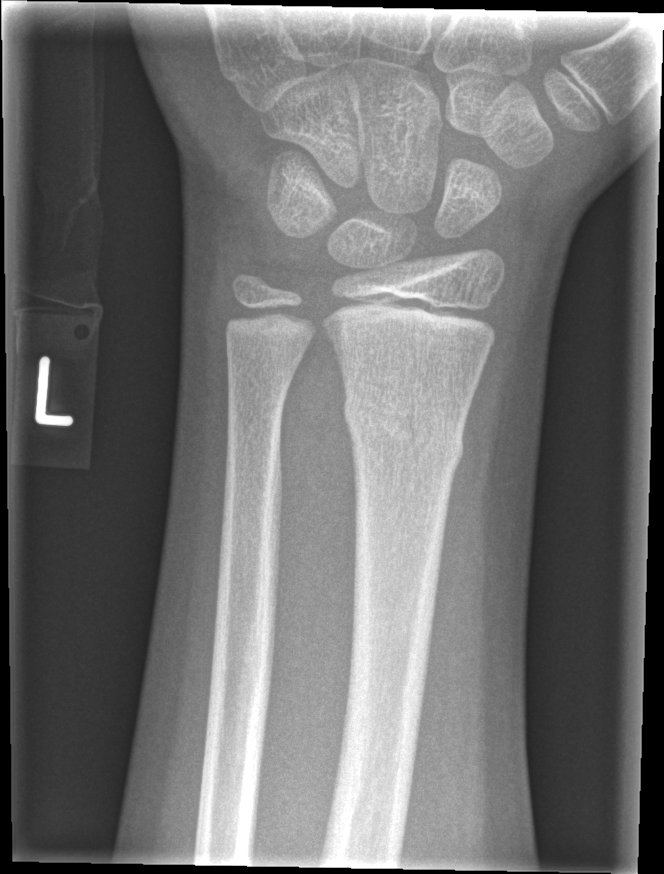
L wrist radiograph, posteroanterior view
FINDINGS — Fracture classified AO/OTA 23r-M/2.1. Fracture identified at [x1=337, y1=383, x2=468, y2=475].